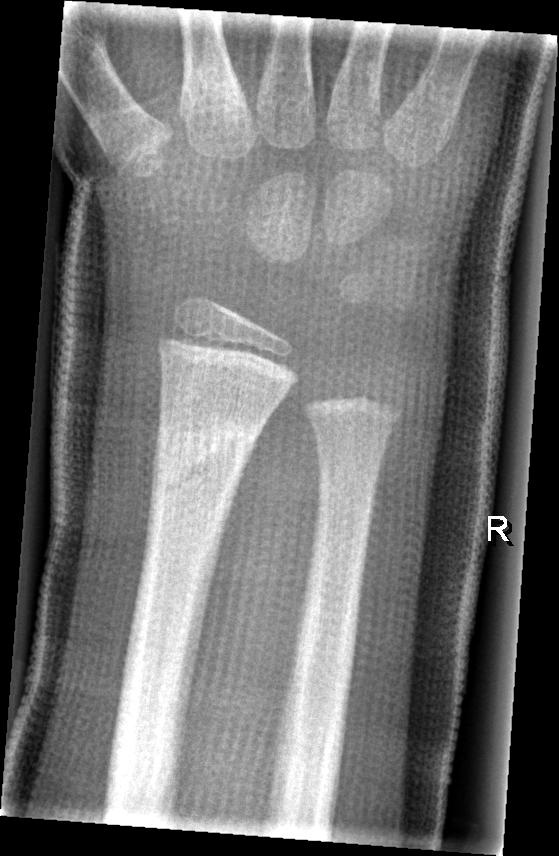
Right wrist XR, posteroanterior, 5.9y M, in cast, 559x856 —
AO classification = 23r-M/2.1
Bone fracture = (142, 403, 274, 519)